Lt wrist plain film; AP view; girl, 5.6 yo; follow-up; Agfa; 1092x1092.

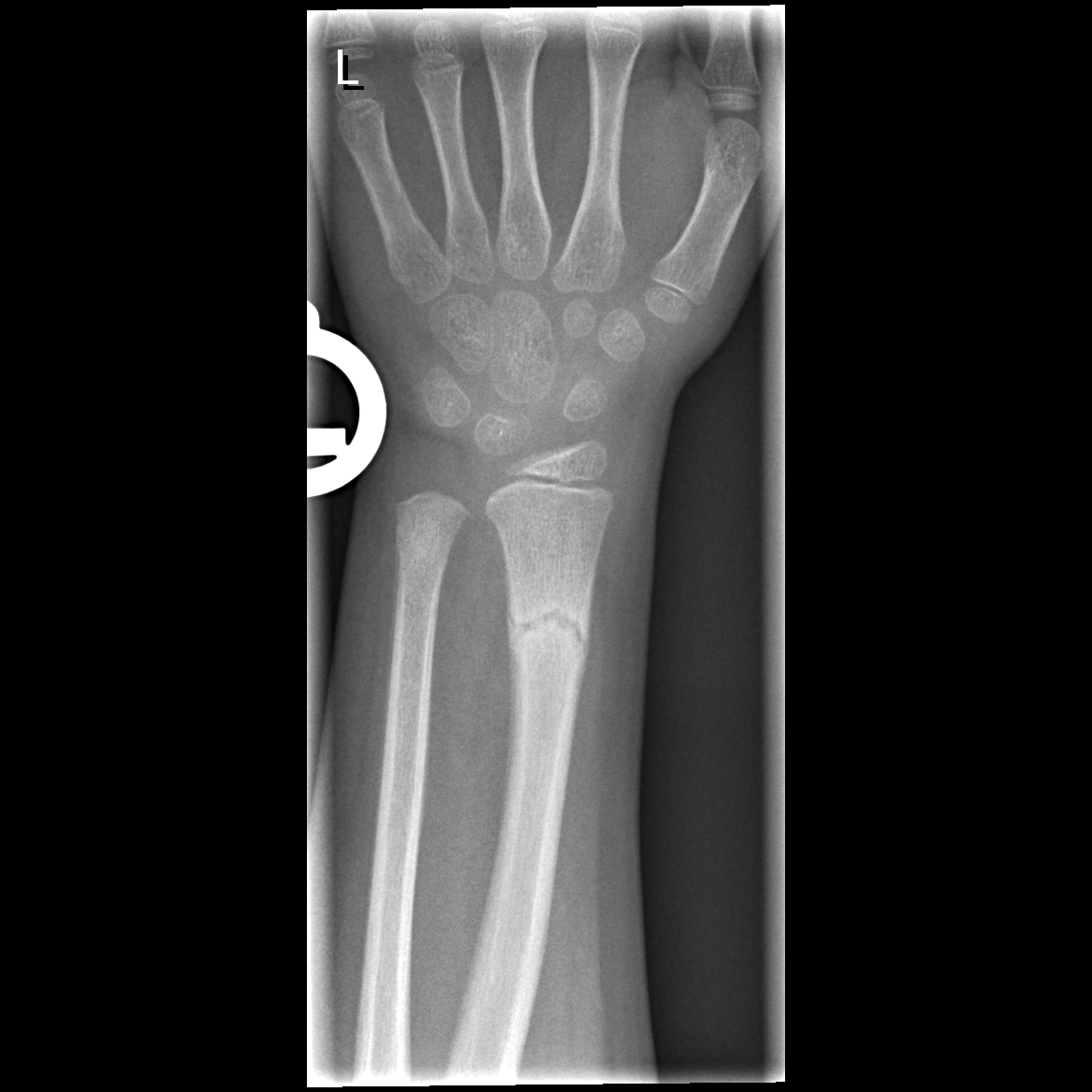

  fracture: [502, 590, 592, 661], [391, 511, 457, 577]
  osteopenia: present
  ao: 23r-M/3.1; 23u-M/2.1